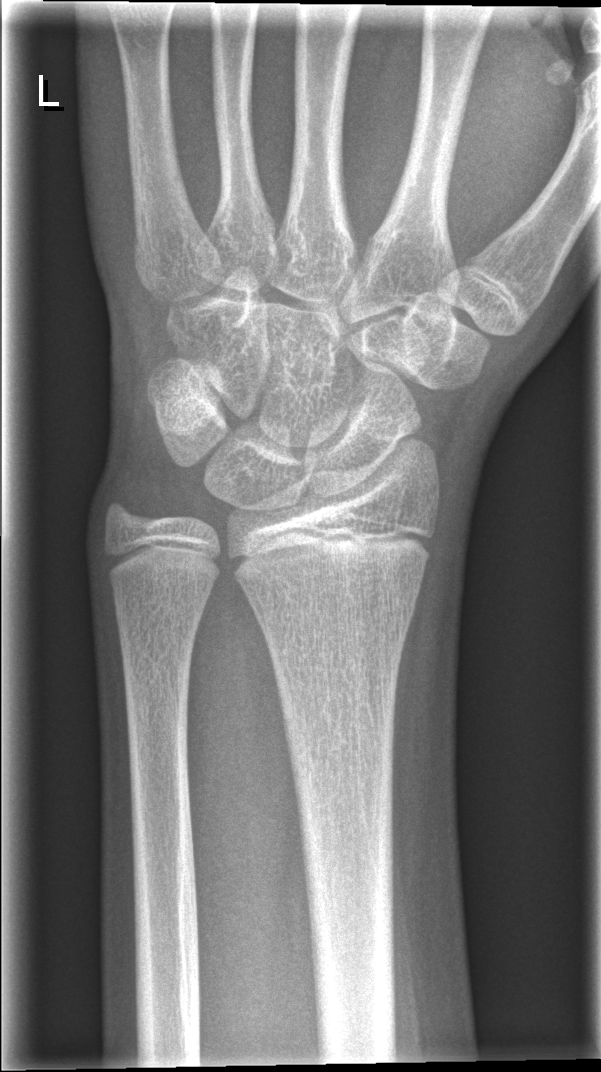 PA/AP · L wrist XR · presentation radiograph · detector: Siemens:
Fx: none labeled